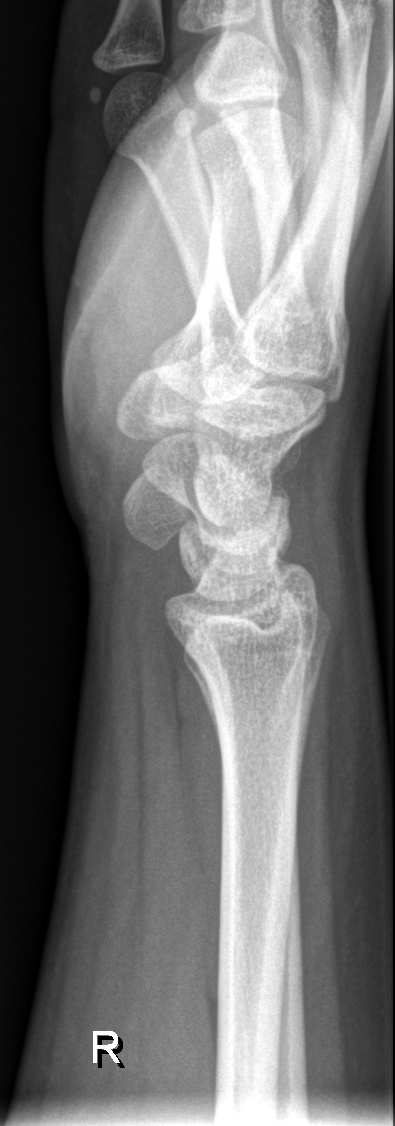
Right wrist XR · lateral view · 14.9-year-old female · detector: Siemens:
Fracture = none labeled